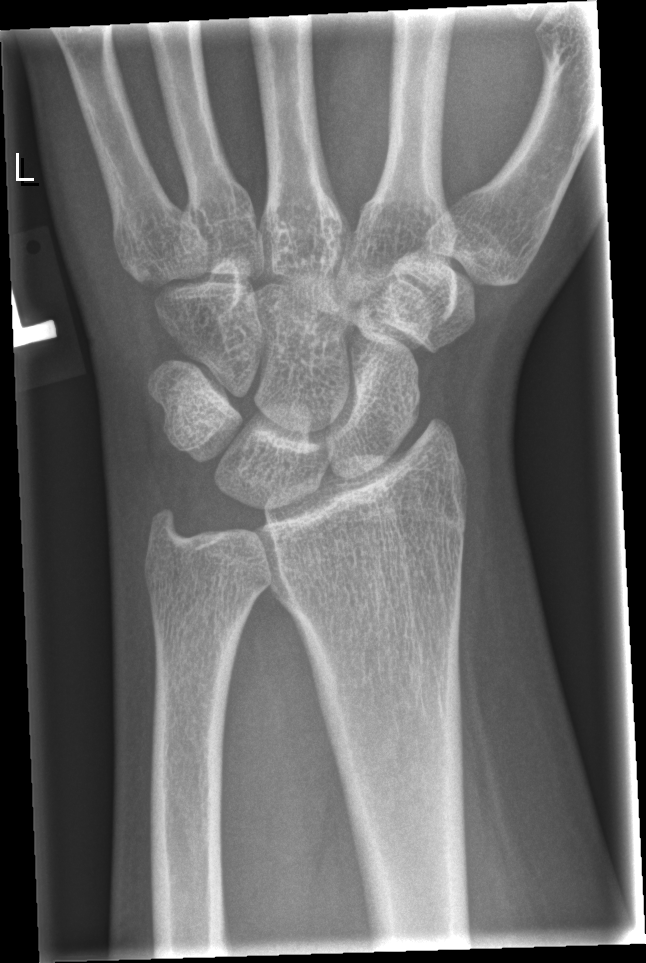

Posteroanterior projection; left plain radiograph of the wrist; image width 93.0 mm
FINDINGS: Fx: none.